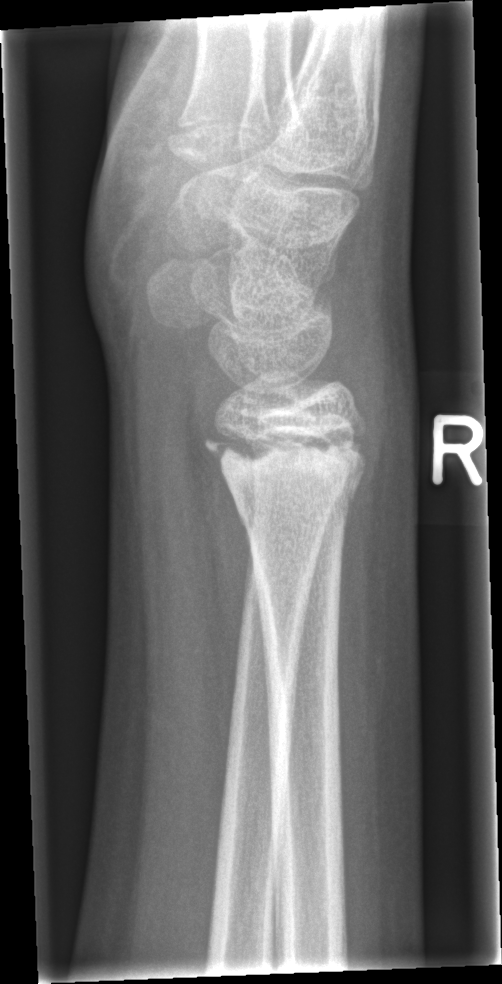 Lat · Rt wrist radiograph.
bone fracture = bbox(201, 424, 369, 513)
osteopenia = present